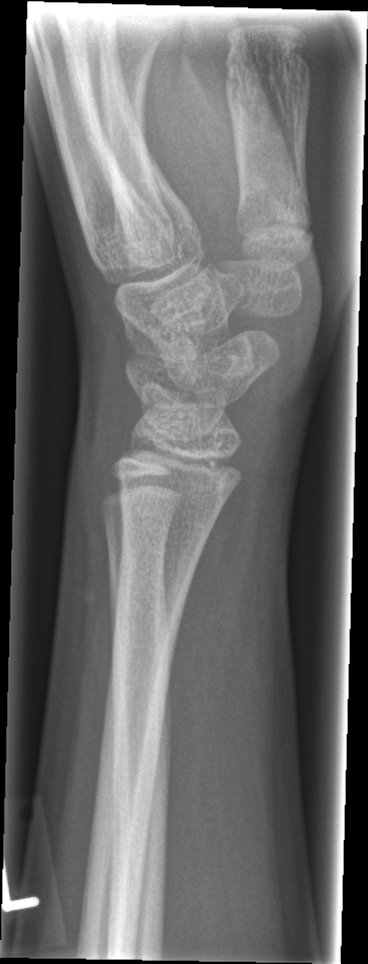 L wrist radiograph; lat; pediatric patient (female, age 8.7).
Q: Any fracture seen?
A: No Fx annotated